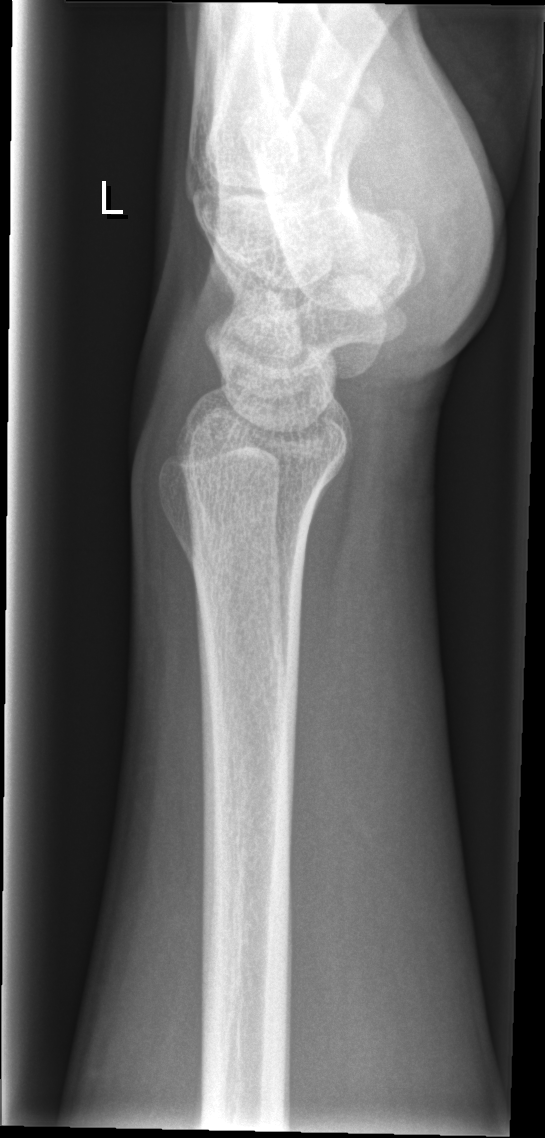 L wrist radiograph, lateral view, presentation radiograph, acquired on Siemens, 545x1138
• Fracture: none labeled.